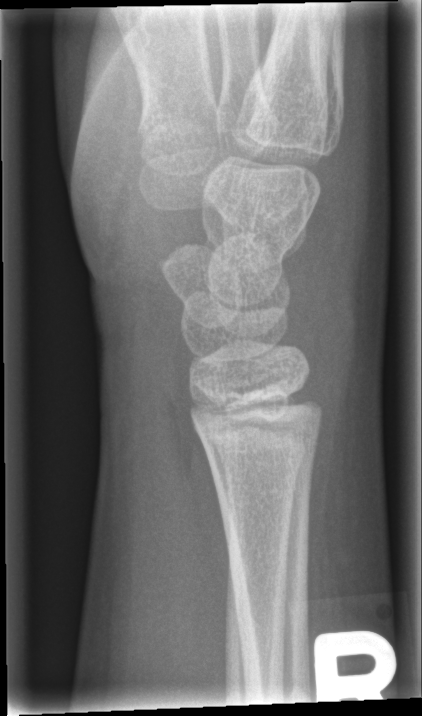 Lat, Rt pediatric wrist radiograph, presentation radiograph, 422 by 716 pixels —
- No fracture labeled.